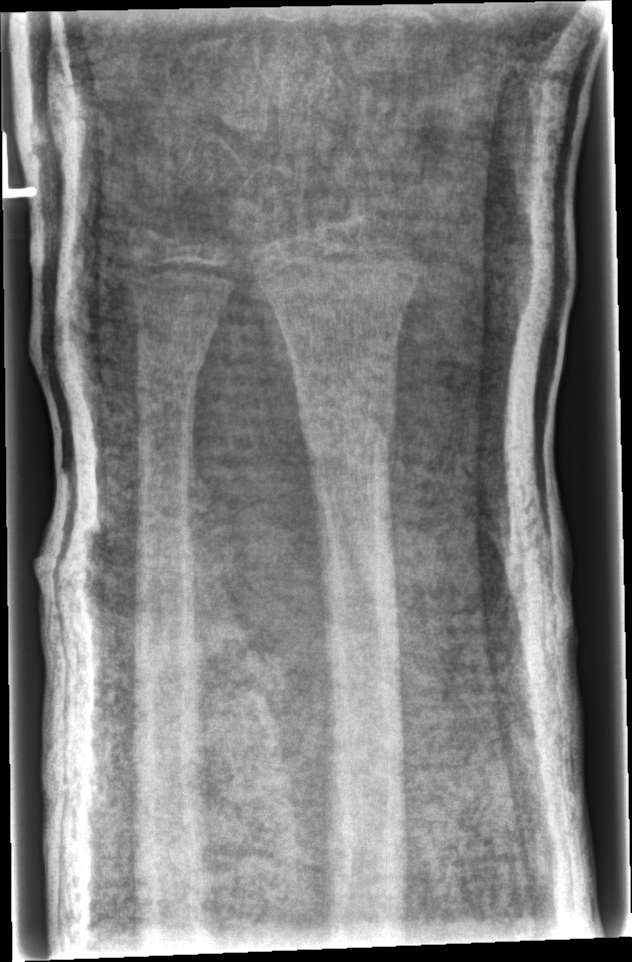
Lt wrist X-ray | PA | 11.1y M:
Bone fracture identified at [x1=295, y1=375, x2=402, y2=461]; [x1=131, y1=329, x2=212, y2=380].